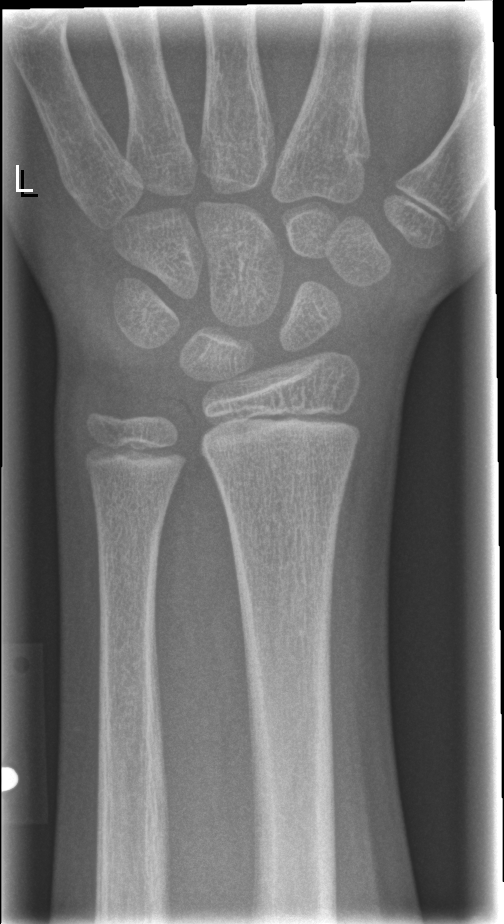 Lt plain radiograph of the wrist, AP, 9.4-year-old male, index exam, 72.6 mm image width:
- No fracture annotation.